Right pediatric wrist radiograph; posteroanterior; Siemens; 539 x 854 px
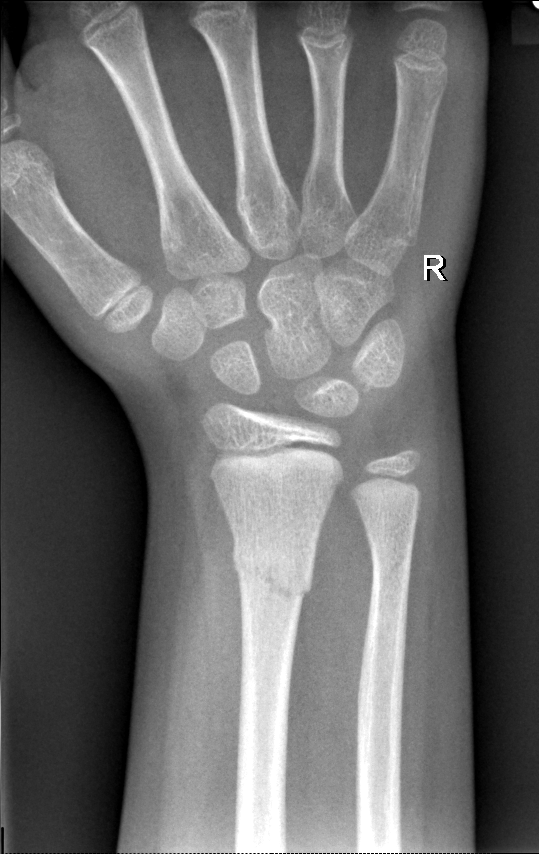 AO/OTA = 23r-M/3.1; 23u-M/2.1
fracture = 2 @ [x1=228, y1=536, x2=315, y2=604] [x1=367, y1=538, x2=416, y2=583]